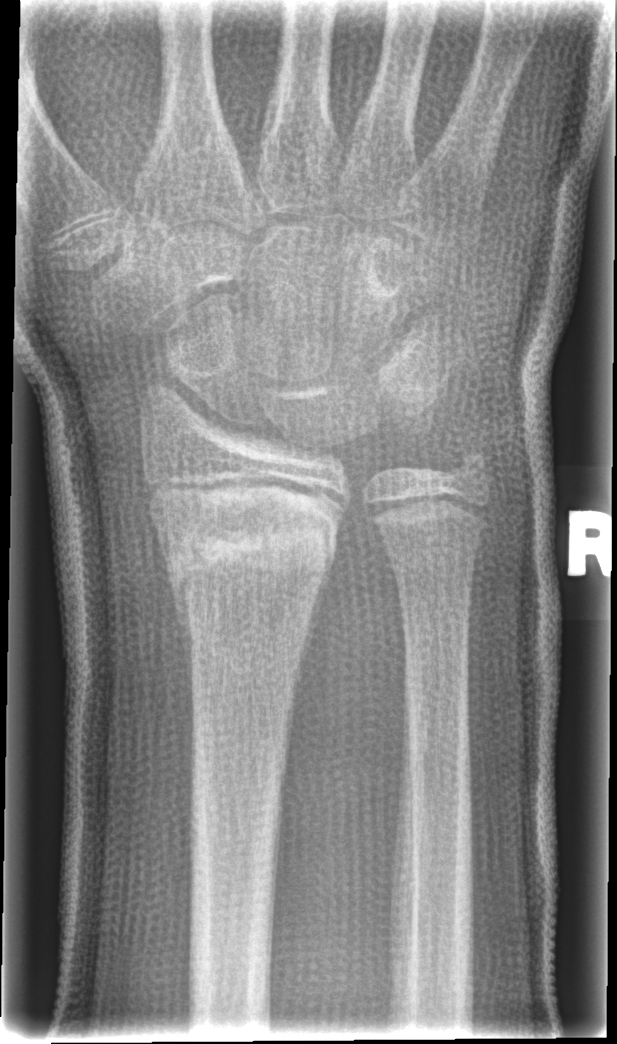

Right pediatric wrist radiograph · AP projection · pediatric patient (boy, age 14) · cast present.
Coordinates are [x1, y1, x2, y2] in image pixels.
Fracture: (left=147, top=484, right=341, bottom=621) (left=431, top=434, right=490, bottom=492).
AO/OTA classification: 23r-M/3.1; 23u-E/7.
Two periosteal thickening at (left=164, top=559, right=196, bottom=743); (left=291, top=555, right=329, bottom=706).